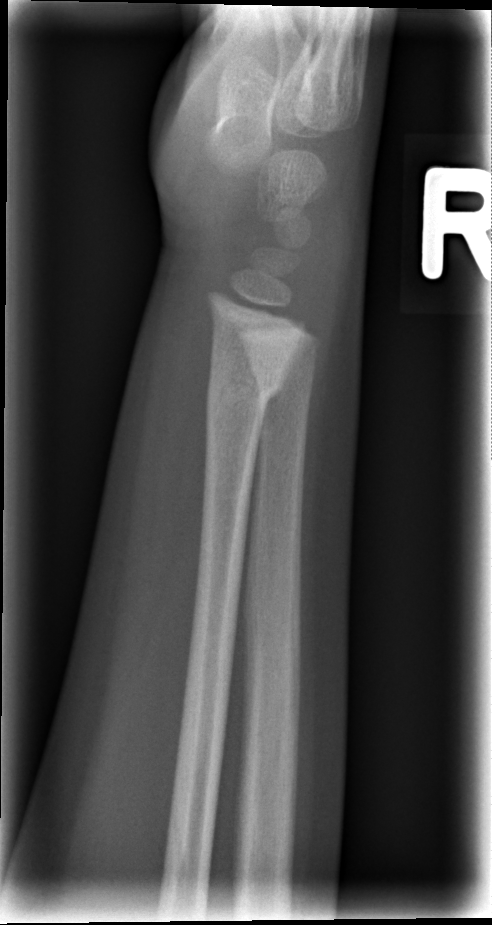 Lateral; Rt wrist X-ray; detector: Siemens; image width 70.8 mm —
fracture: 1 @ 202 361 291 429
AO/OTA: 23-M/2.1